Lat projection; R pediatric wrist radiograph; 17.3y F; follow-up study —
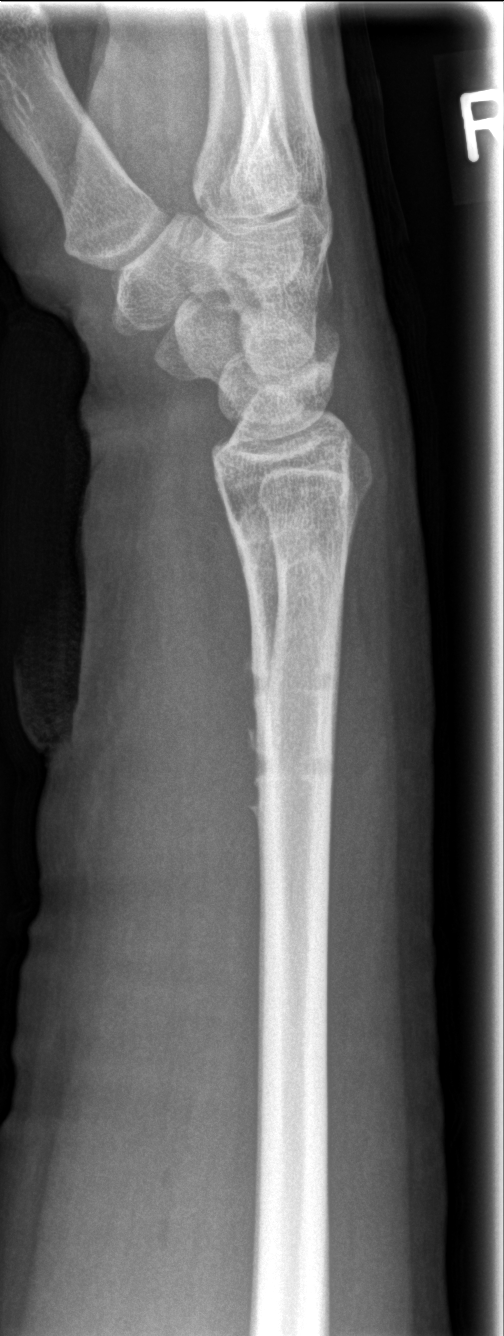 Findings: (coordinates are [x1, y1, x2, y2] in image pixels) Bone fracture: 224,478,376,571. AO/OTA classification: 23r-M/3.1; 23u-E/7. Bone anomalies — 248,735,337,792
  247,659,341,701.